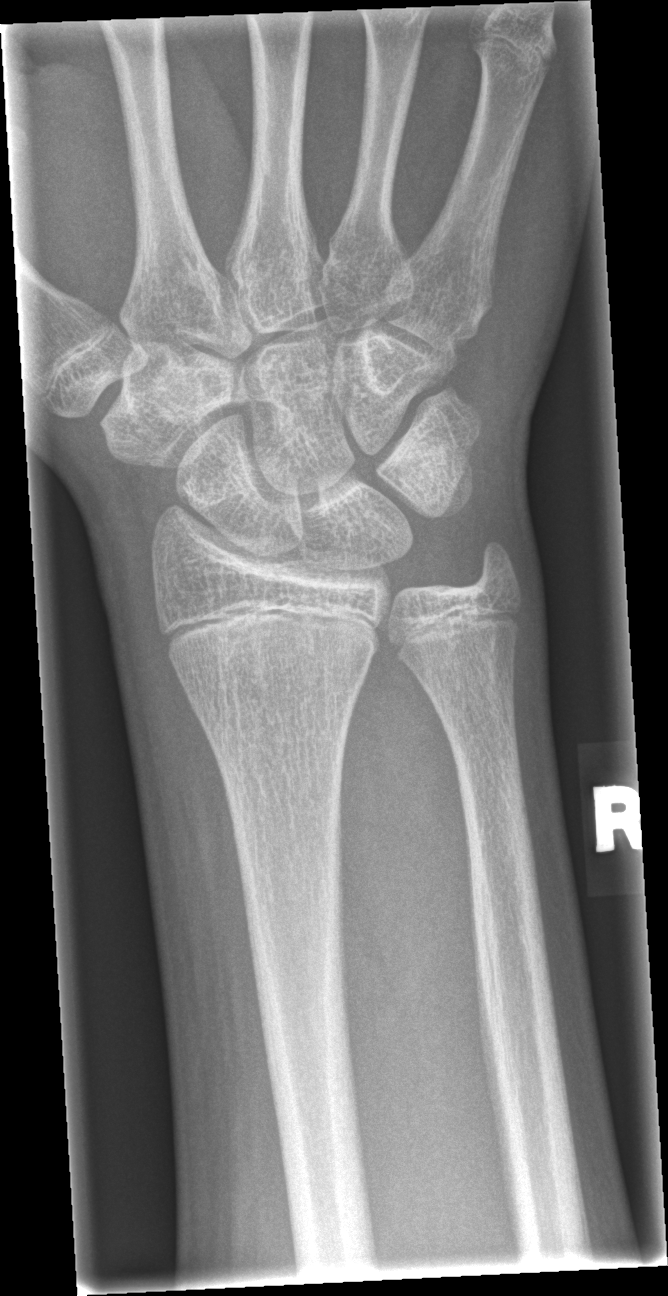 Frontal projection | right wrist XR | diagnosis uncertain | acquired on Siemens
- Fx: none.